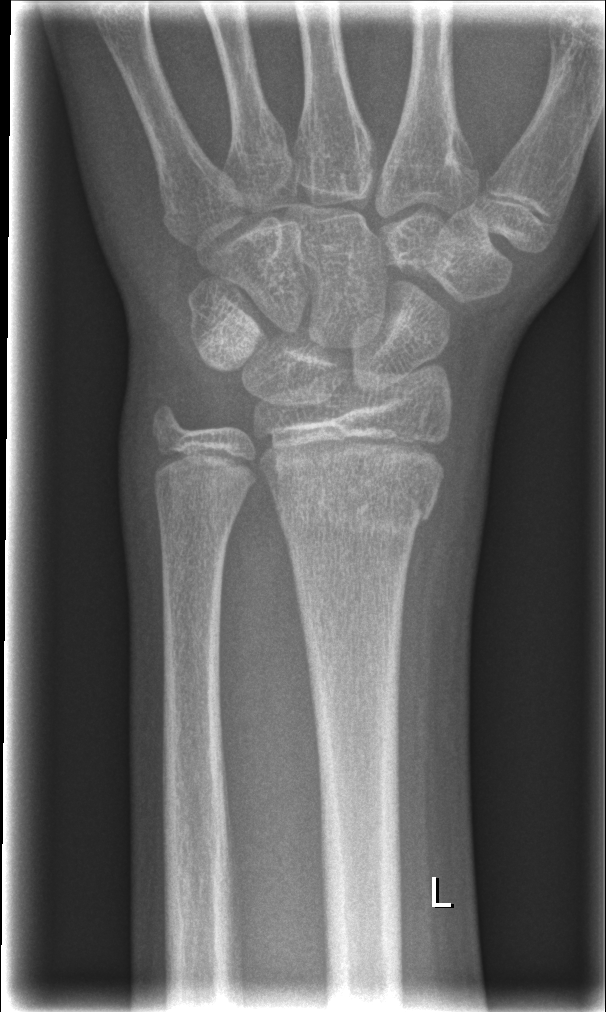

Left plain radiograph of the wrist | frontal view | 11.3-year-old female | image size 606x1012:
FINDINGS — Fracture classified AO/OTA 23r-M/3.1; 23u-M/2.1. Fx: (267, 454, 439, 542), (155, 474, 260, 535).